Lateral, Lt wrist X-ray —
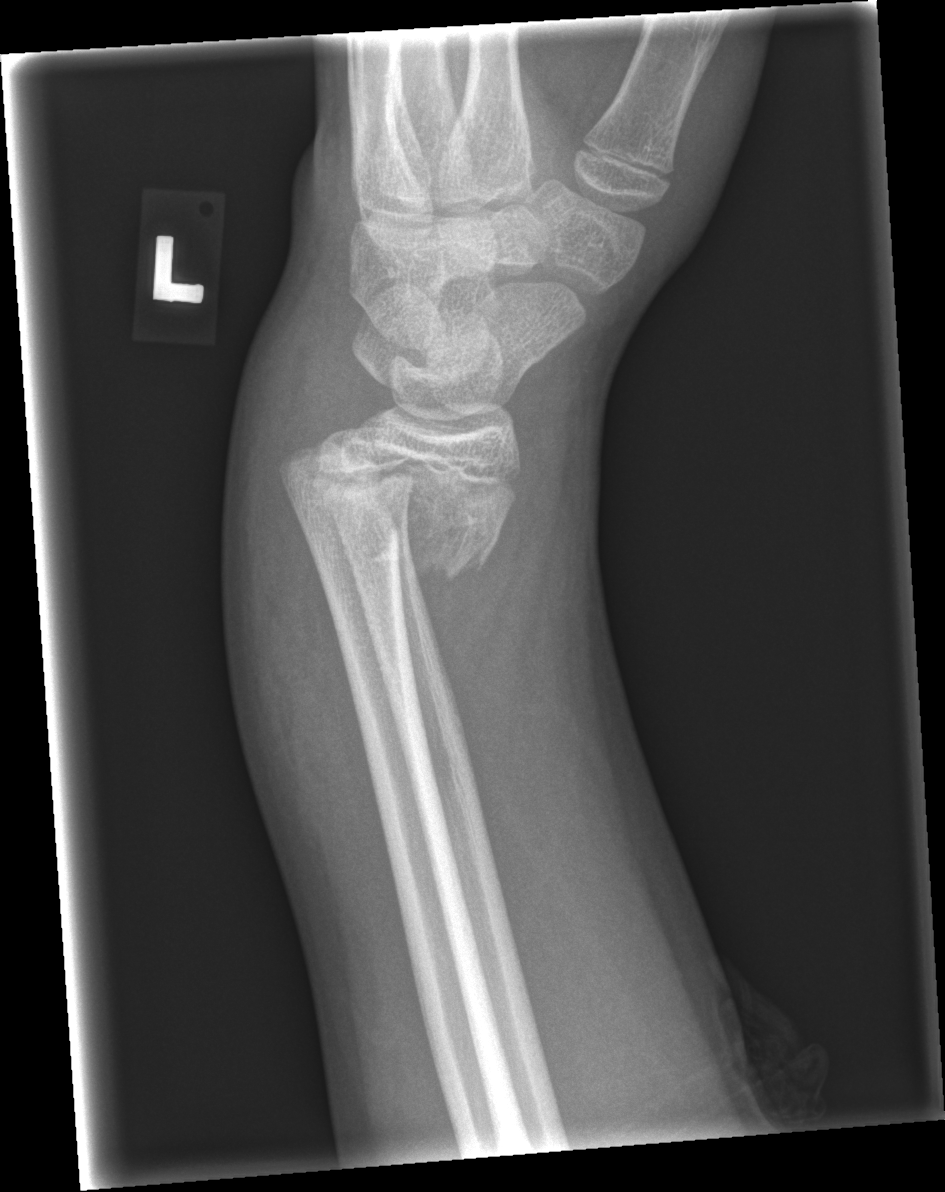

Findings: Fracture identified at [290, 461, 510, 584]. One soft-tissue finding at [221, 319, 369, 894].